R wrist XR, frontal projection, 14.5-year-old male, Siemens —

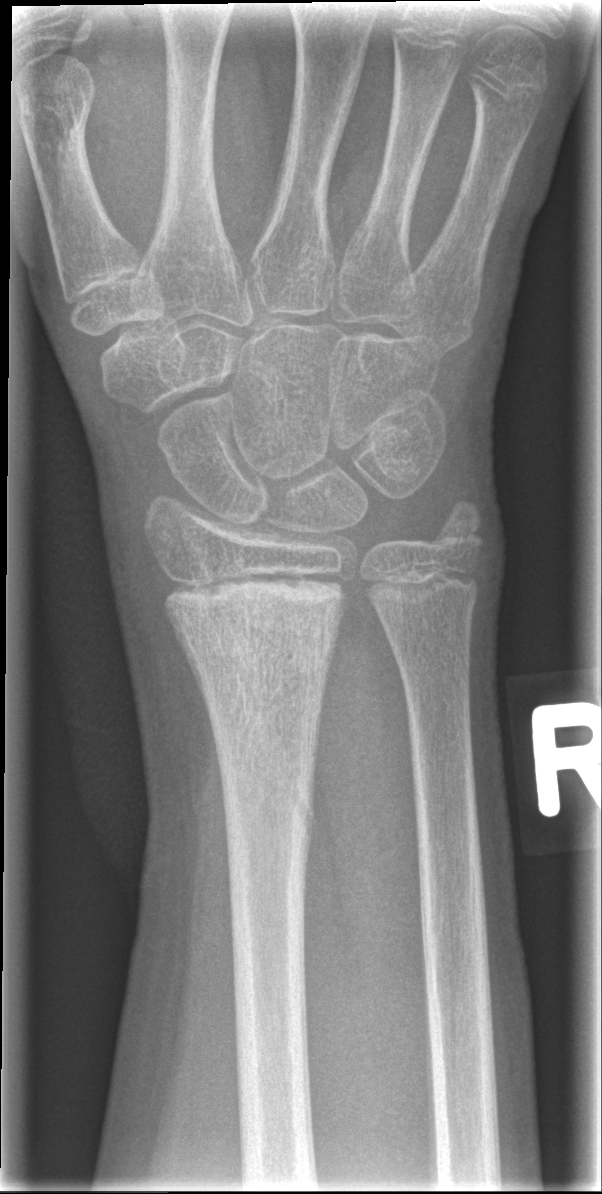
Pixel coordinates, top-left origin, xyxy.
Osteopenia.
Fracture identified at 157,559,355,677.
AO/OTA classification: 23r-E/2.1; 23u-E/7.
Osseous anomaly identified at 166,502,314,831.